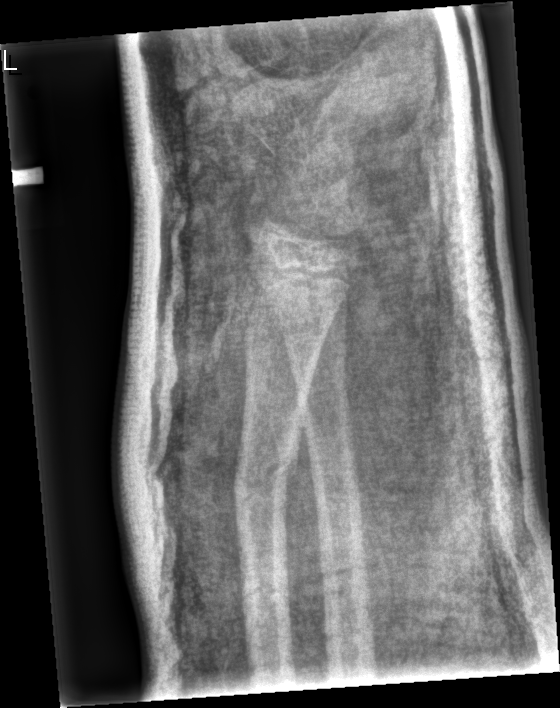 Lat projection; Lt wrist XR; in cast.
Fx: 228,438,304,515. Fracture classified AO/OTA 23-M/3.1.